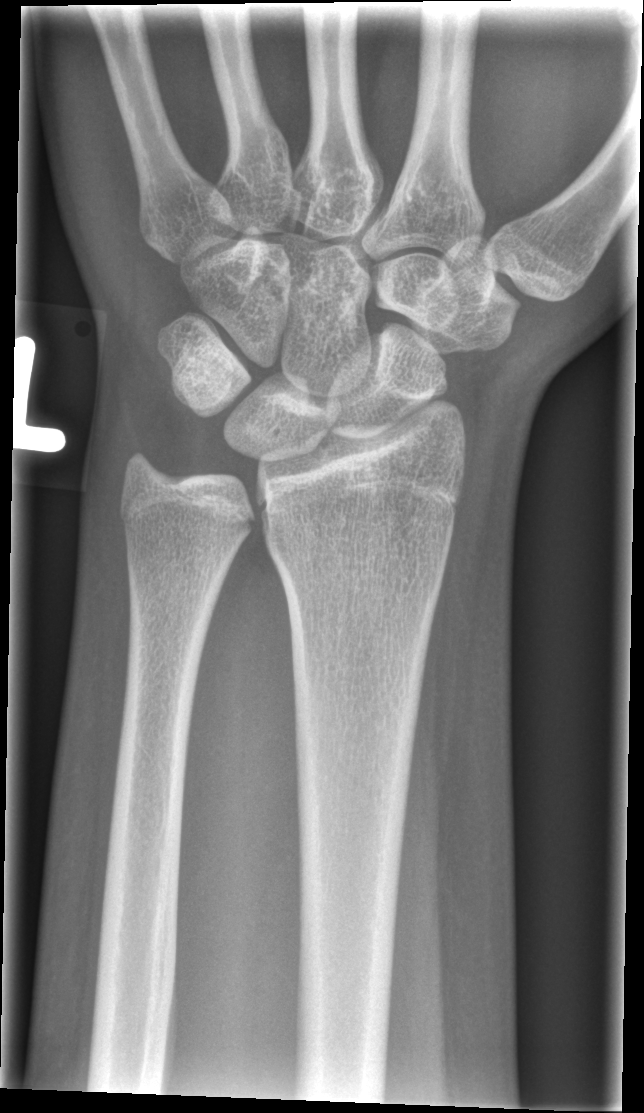
Left wrist XR, posteroanterior, presentation radiograph, 644 x 1113 px.
* Fracture: none labeled.